Lateral projection · Lt wrist plain film · index exam 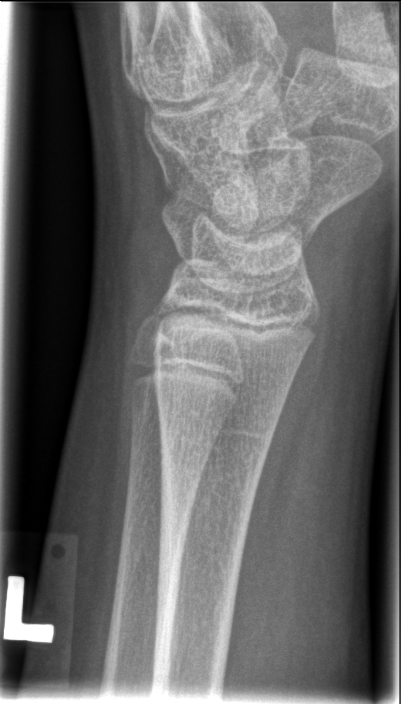

• Fracture: none labeled.